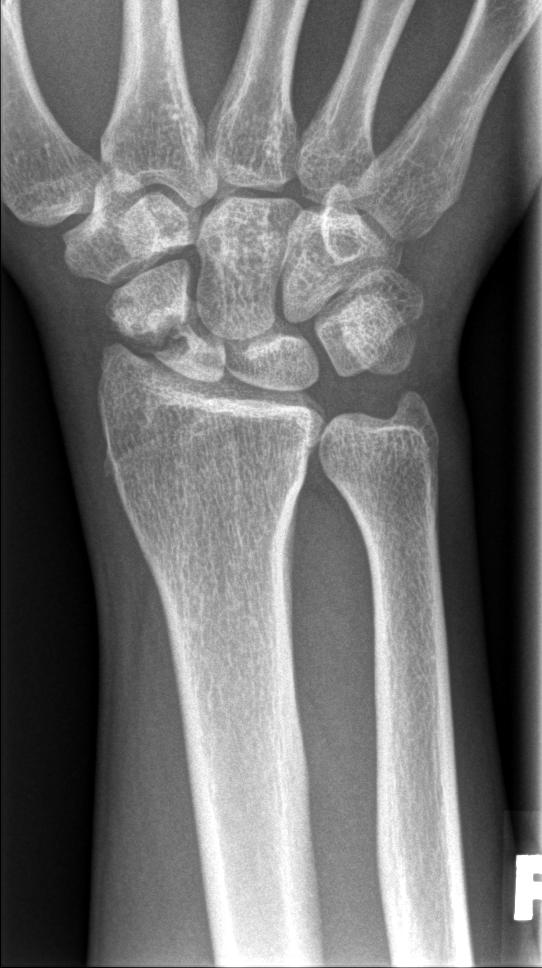 PA view, right wrist pediatric wrist radiograph, Siemens, 542 by 968 pixels.
Bounding boxes in image-pixel xyxy.
Fracture identified at (122, 295, 217, 367).
AO code 72B.(b).